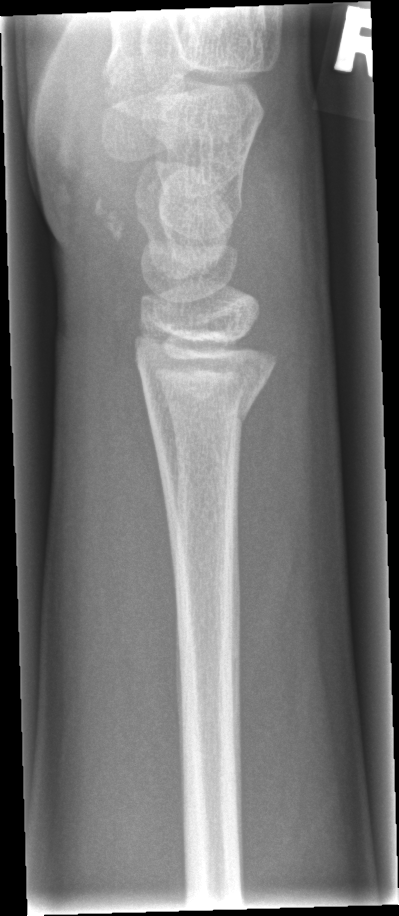

Rt wrist XR; lateral view; initial study; Siemens; image width 57.5 mm —
FINDINGS: Bone fracture — (left=137, top=358, right=267, bottom=444). Fracture classified AO/OTA 23r-M/2.1.